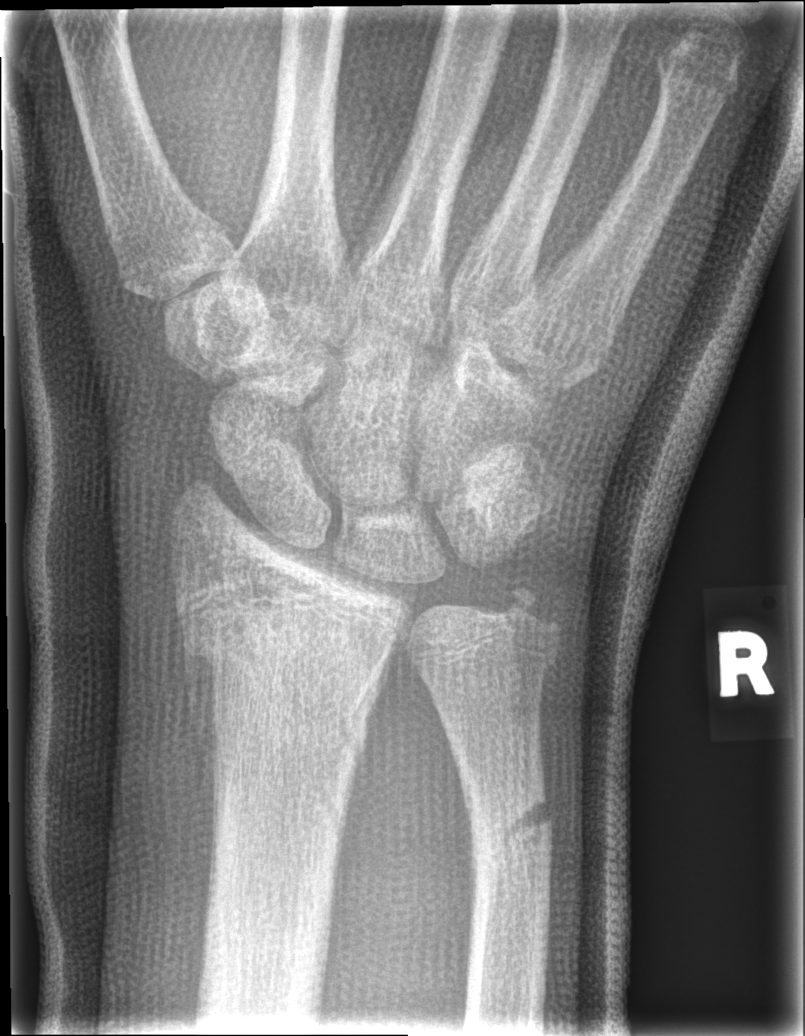
R wrist plain film; frontal projection; follow-up; 805 by 1036 pixels —
* Fx: bbox(176, 609, 396, 732), bbox(467, 789, 557, 854), bbox(501, 576, 566, 650).
* AO code 23r-M/3.1; 23u-M/2.1; 23u-E/7.
* Osteopenic.